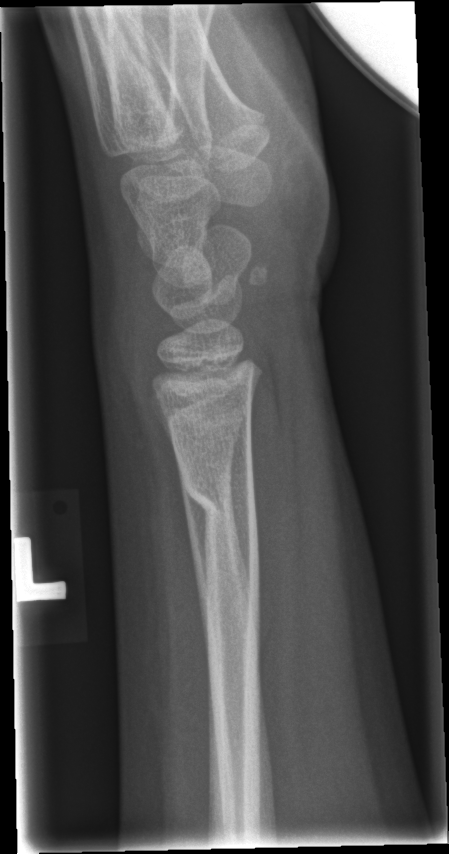
Lat, L wrist radiograph, age 7.2 y, girl —
(coordinates are [x1, y1, x2, y2] in image pixels)
AO classification = 23-M/2.1
fracture = [179, 467, 261, 530]